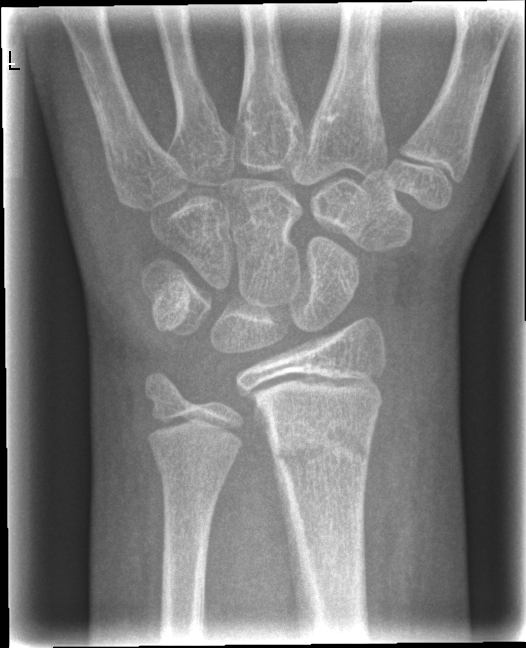

Posteroanterior; left wrist radiograph —
Fx = [265, 429, 374, 474] [153, 445, 238, 499]